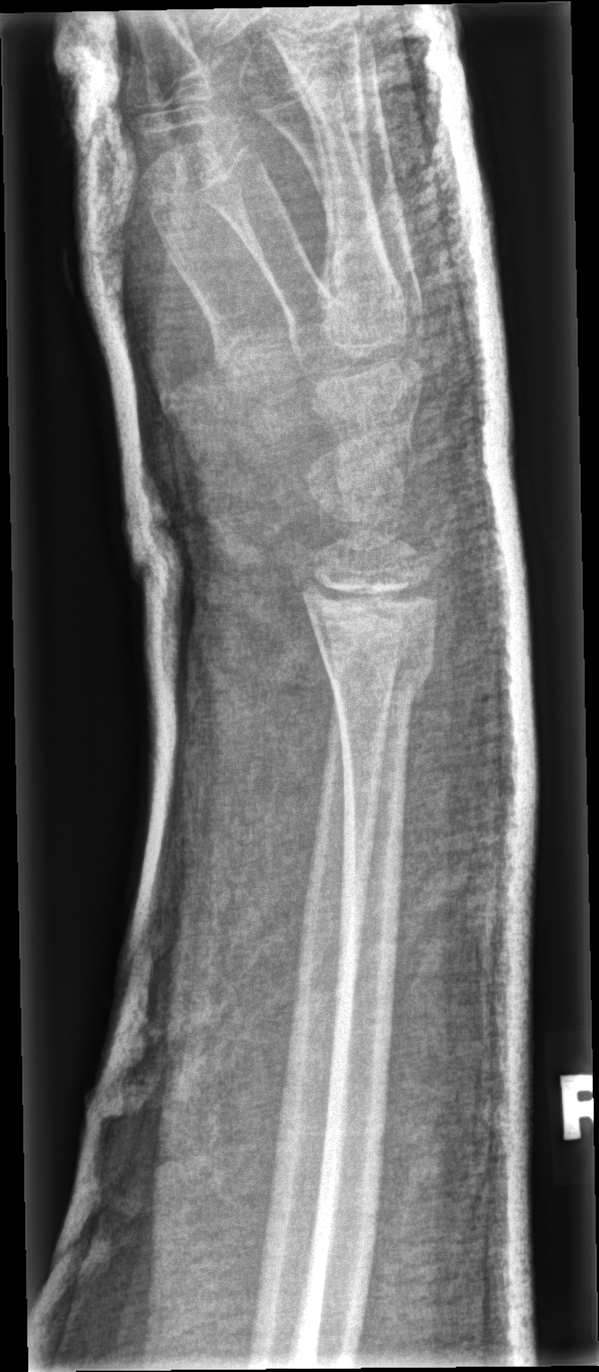

Lateral projection | Rt wrist X-ray | image width 86.3 mm:
• Fracture: (left=315, top=631, right=429, bottom=708).